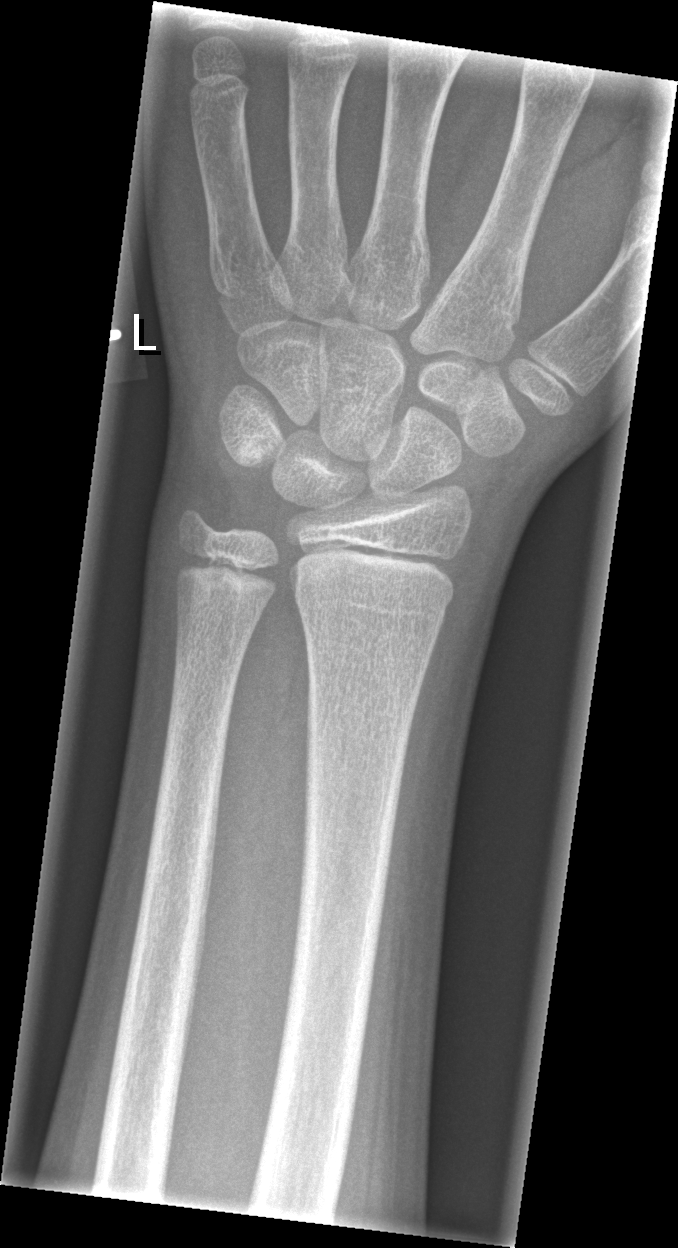 Left wrist plain film · PA · 11.4-year-old boy · acquired on Siemens · image width 97.6 mm —
• Fx: none.